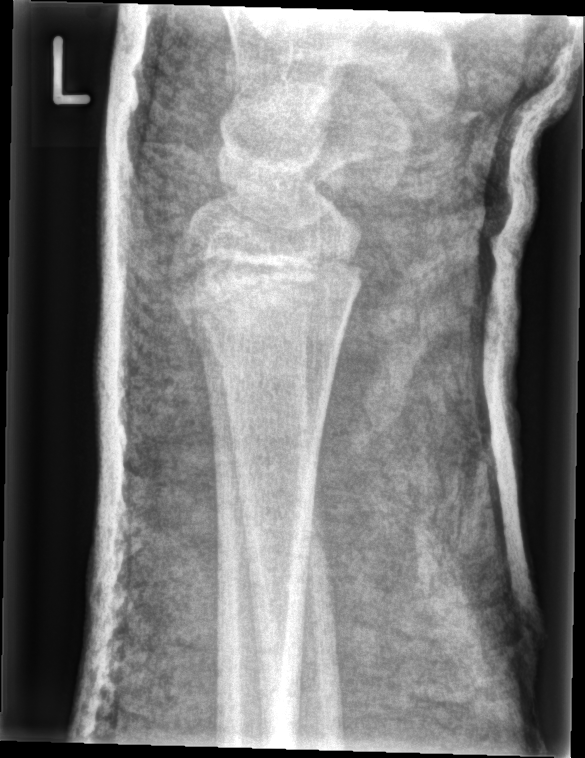

Lat view; Lt pediatric wrist radiograph; subsequent exam; 585 by 758 pixels:
Fracture = 166,243,368,352
AO/OTA = 23r-E/2.1; 23u-E/7